L wrist plain film · PA · cast present · Siemens.

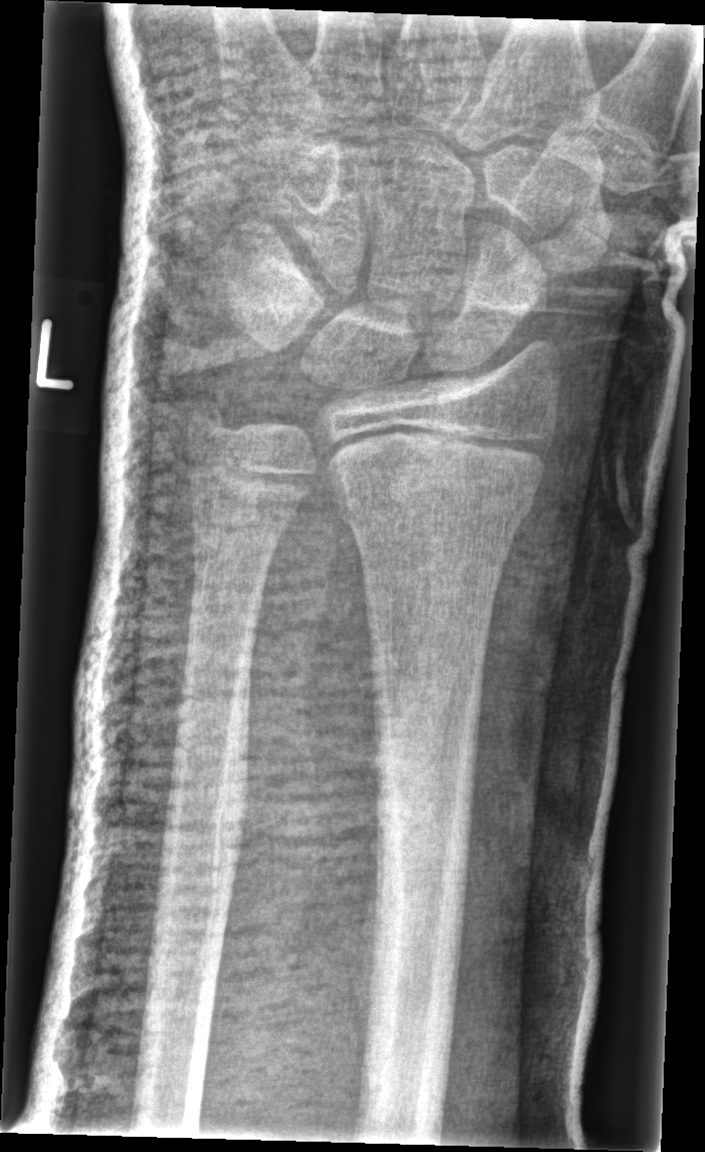
fracture: [x1=327, y1=465, x2=543, y2=537], [x1=182, y1=387, x2=238, y2=440]
ao: 23r-M/2.1; 23u-E/7